Right wrist radiograph · PA projection · age 11.1 y, male

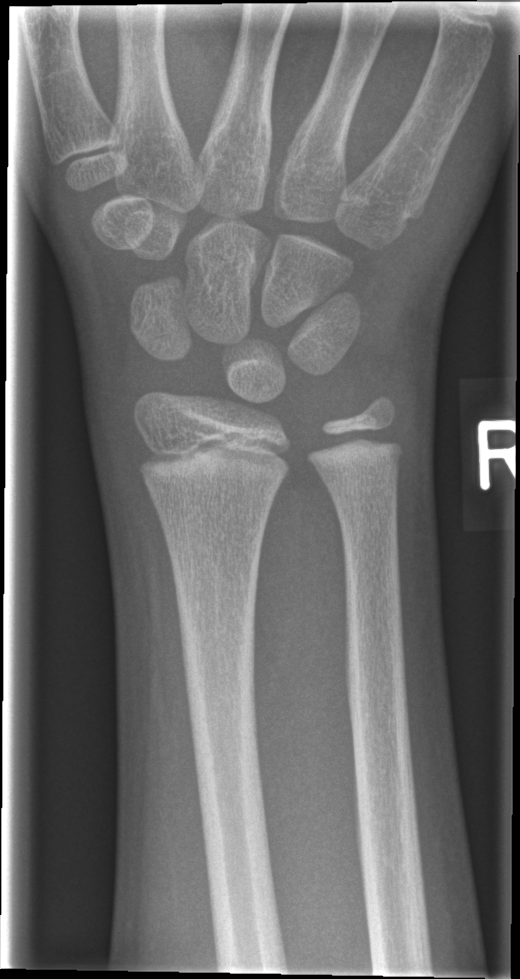

{"fracture": "none labeled"}